Lat view | R wrist plain film | cast in situ — 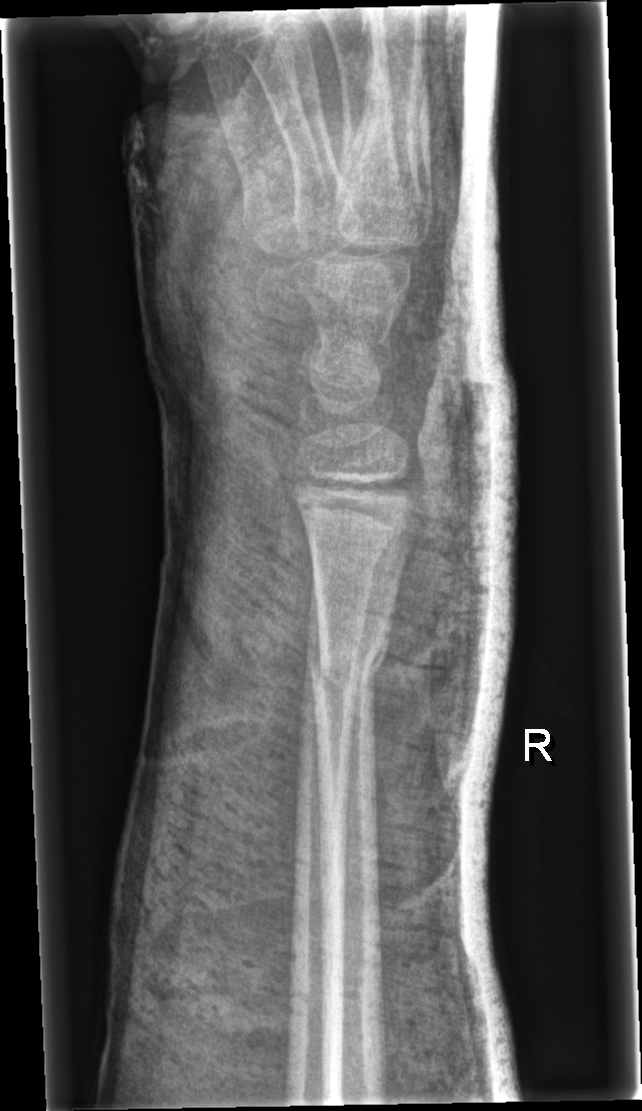

Q: Locate any fractures.
A: Bone fracture identified at <303,621>-<393,704>; <306,526>-<393,589>